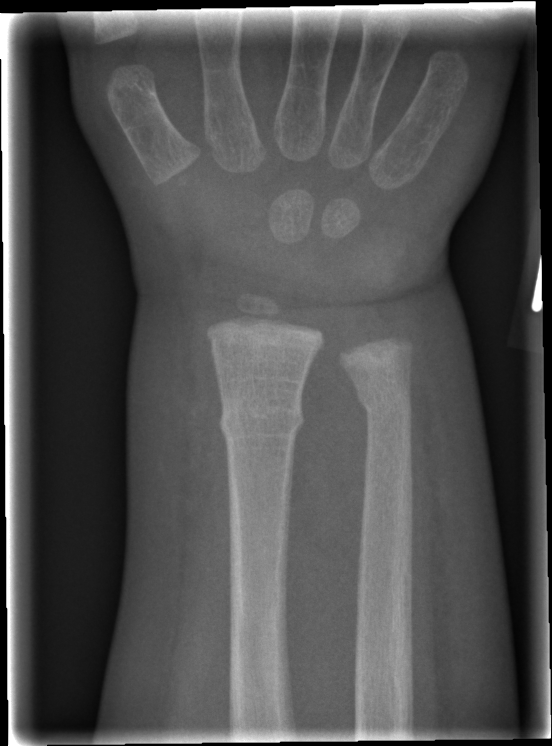
Rt wrist X-ray | posteroanterior view | 2.4-year-old boy:
(boxes as x1,y1,x2,y2 (top-left / bottom-right, pixel units))
Bone fracture = <216,393>-<307,449>, <349,386>-<414,423>